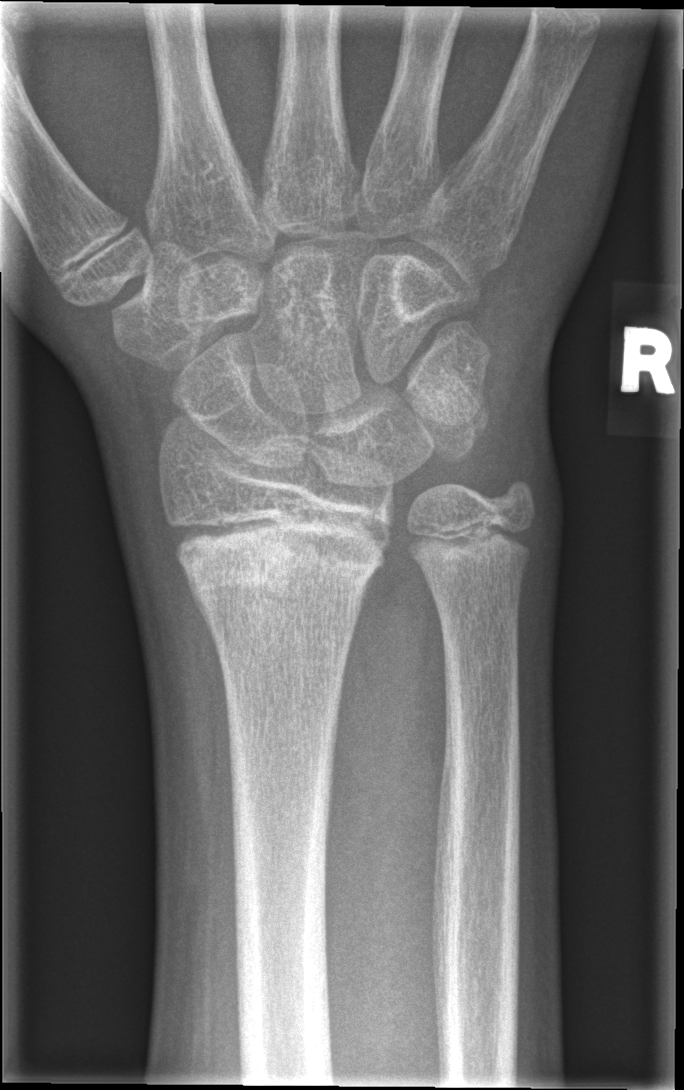

Rt wrist radiograph | AP | 13.4-year-old male | image 98.5 mm wide
  fracture: [x1=168, y1=518, x2=389, y2=608]